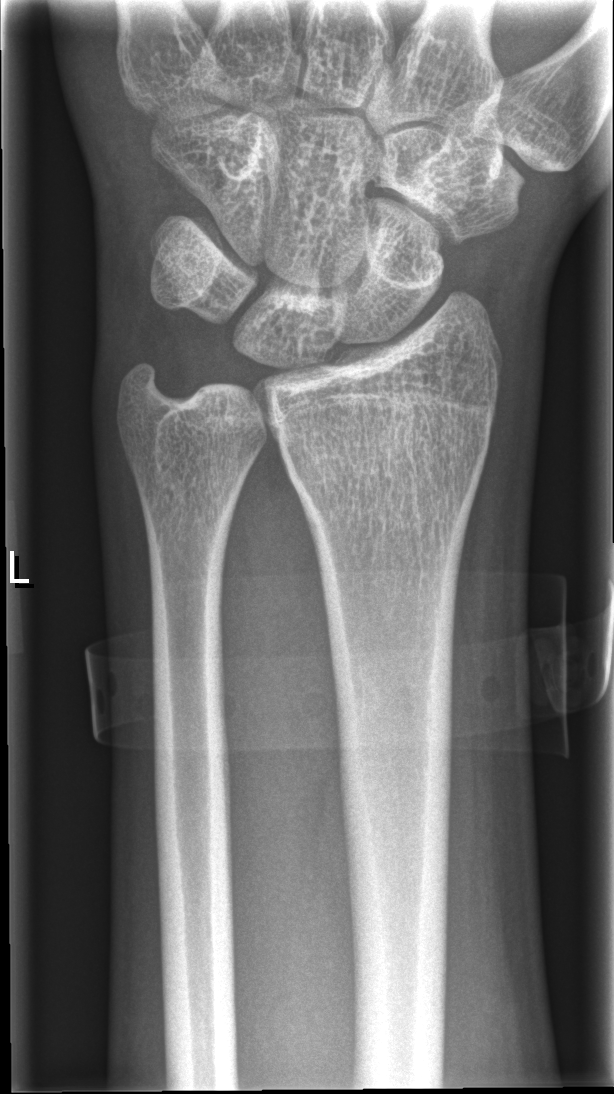
Frontal view, L wrist plain film, pediatric patient (boy, age 17).
{
  "fracture": "none labeled"
}